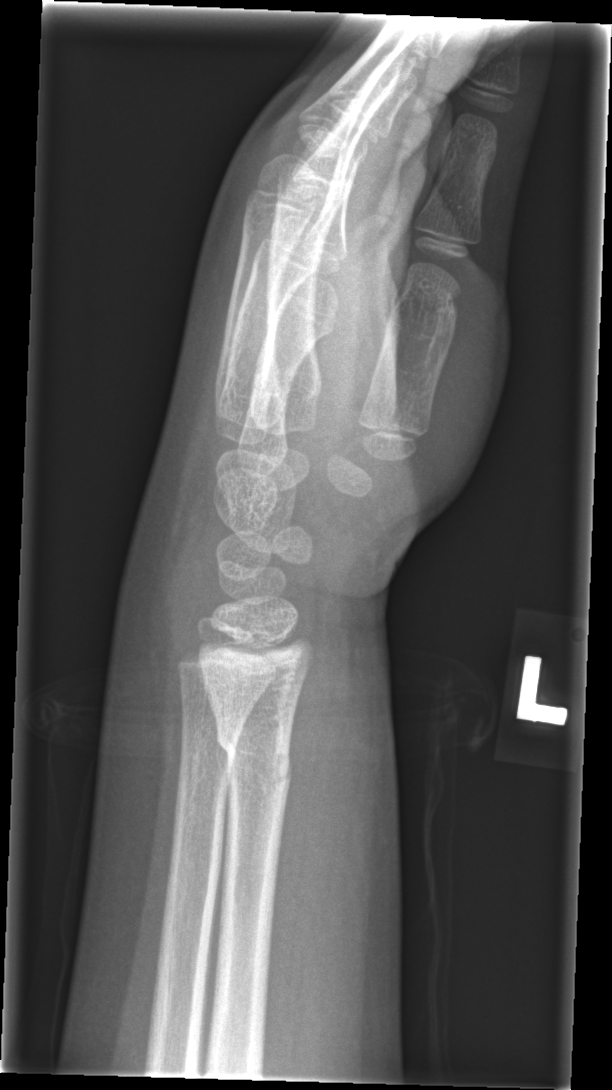 Lateral projection · left wrist plain radiograph of the wrist · 6y F · 612 x 1090 px.
Coordinates are [x1, y1, x2, y2] in image pixels.
One fracture at (left=213, top=724, right=294, bottom=803).
AO/OTA classification: 23r-M/3.1.